Lateral projection, left wrist radiograph, image width 85.1 mm:
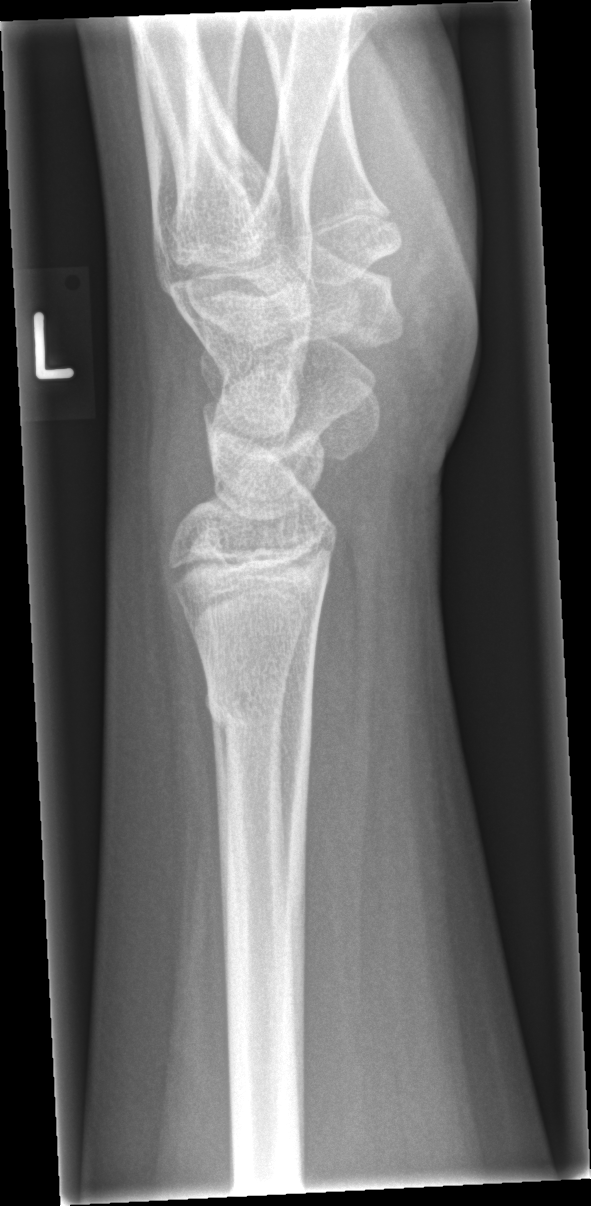
AO code: 23r-M/2.1; 23u-E/7
fracture: (204, 681, 318, 747)